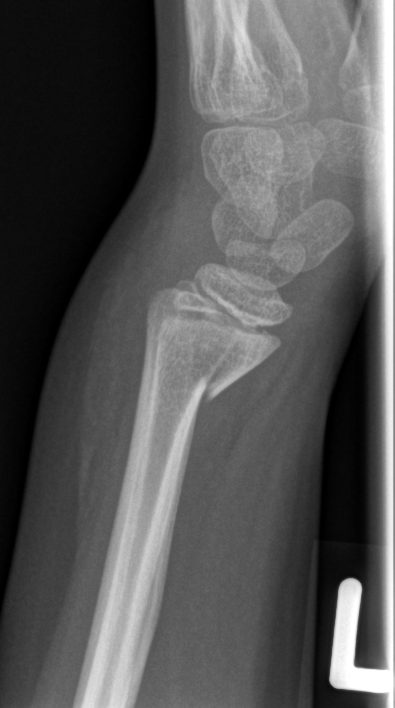

Lateral projection | L pediatric wrist radiograph:
FINDINGS: (bounding boxes in image-pixel xyxy) Bone fracture identified at [144, 333, 246, 405]. One soft tissue abnormality at [23, 171, 175, 545].